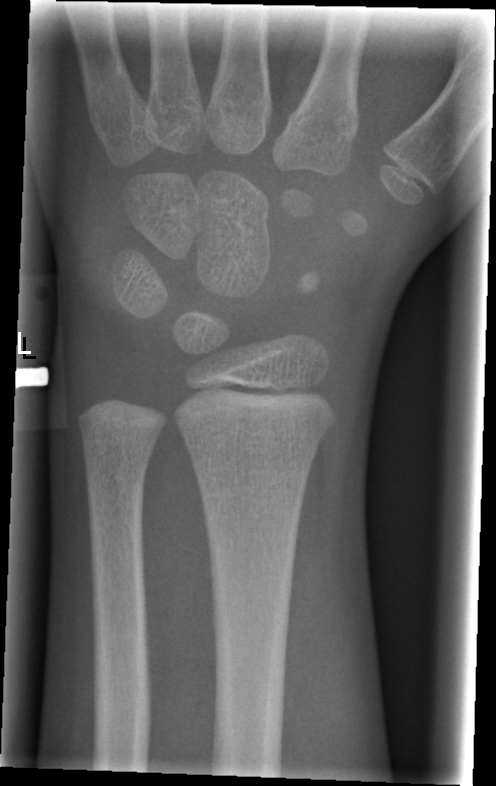 Left wrist plain film; PA/AP projection; initial study; 496 x 786 px —
Findings: No fracture labeled.